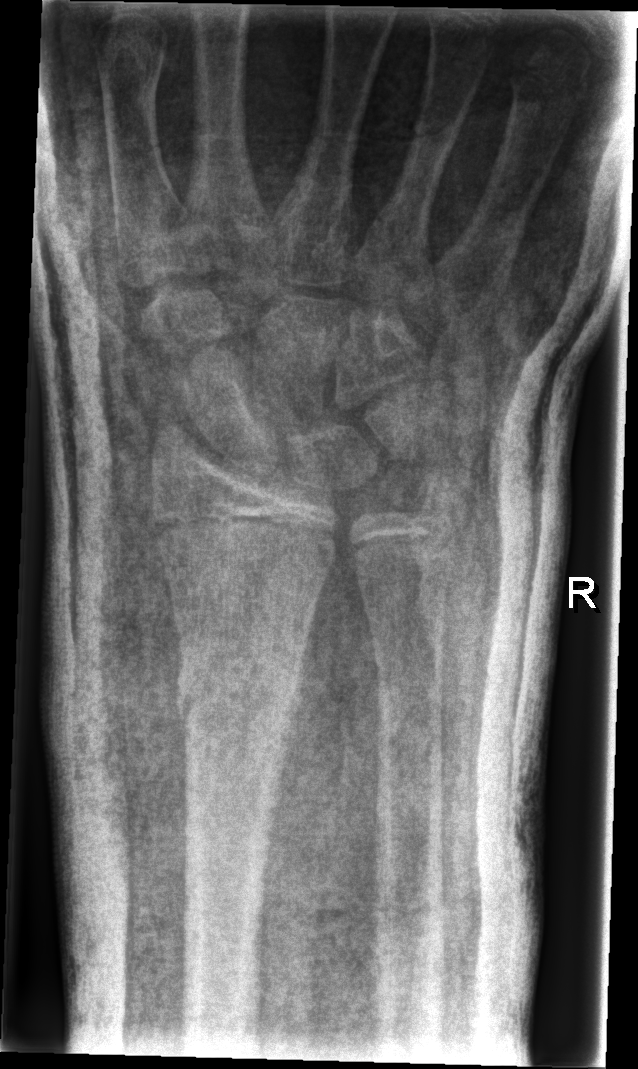

Posteroanterior, right plain radiograph of the wrist, subsequent exam, cast present, detector: Siemens, 638x1069
Findings: (coordinates are [x1, y1, x2, y2] in image pixels) Bone fracture: [175, 635, 306, 746].